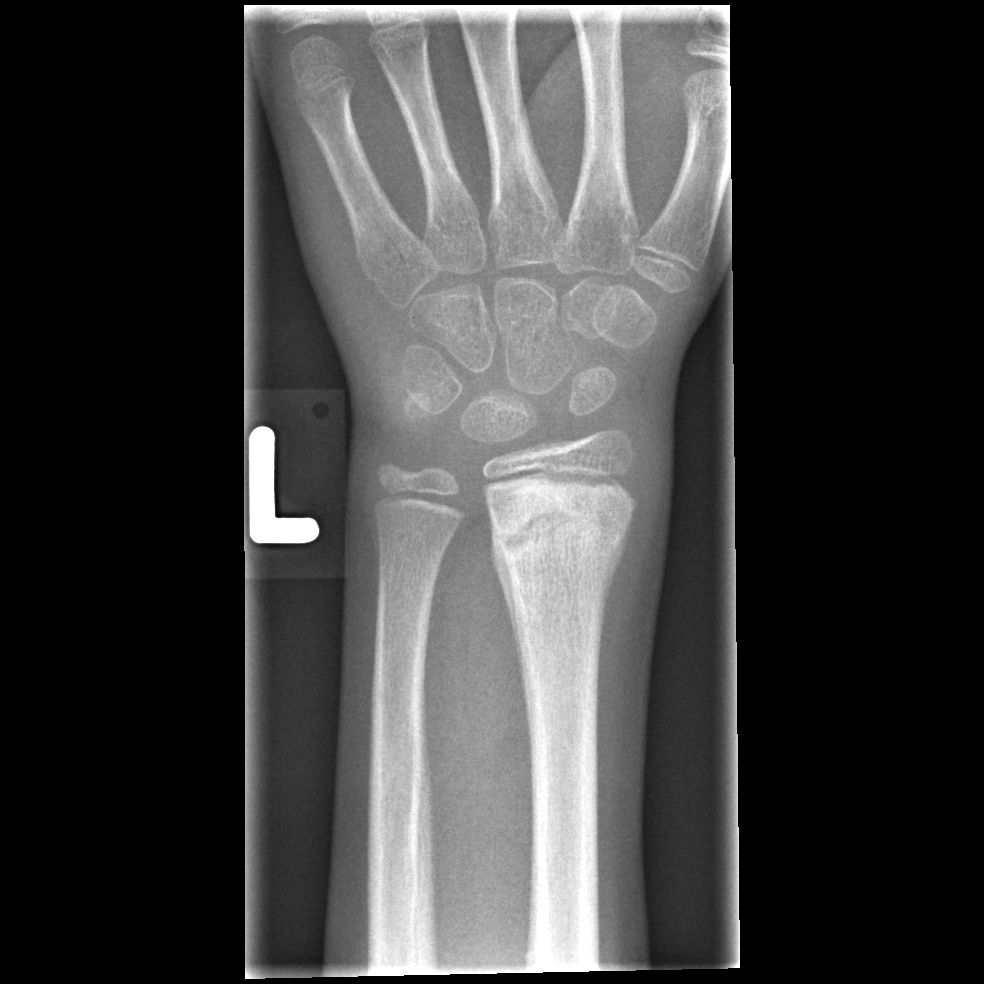

PA/AP projection · left wrist pediatric wrist radiograph.
Fracture classified AO/OTA 23r-M/3.1. Fx identified at 486 482 637 570. Osteopenia. Periosteal thickening: 488 502 526 699.